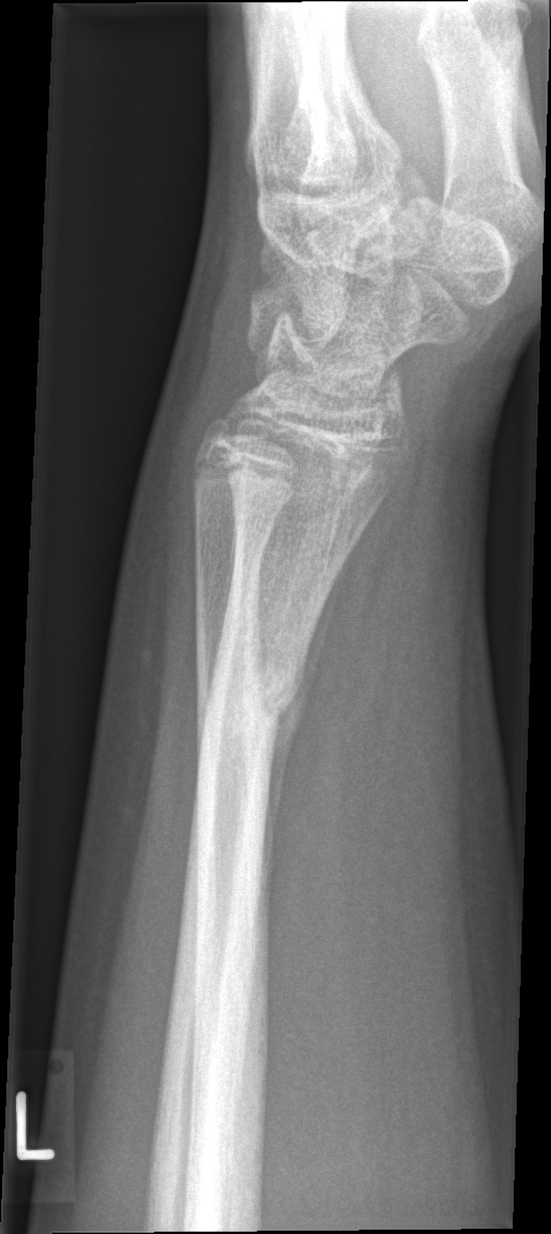

Left wrist radiograph; lat projection; pediatric patient (male, age 13.2); detector: Siemens; 551 x 1234 px.
FINDINGS — (boxes as x1,y1,x2,y2 (top-left / bottom-right, pixel units)) One bone fracture at (left=189, top=640, right=306, bottom=749). One periosteal new bone at (left=260, top=518, right=371, bottom=915). AO code 23r-M/2.1.